Lat view | right wrist radiograph | image size 486x1030
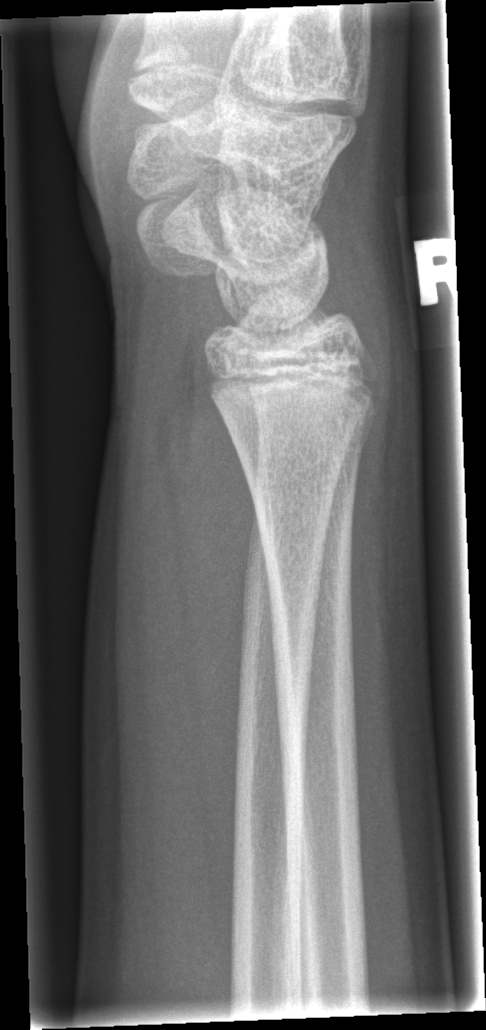
{
  "_coords": "boxes as x1,y1,x2,y2 (top-left / bottom-right, pixel units)",
  "pronatorsign": "1 @ (145, 315, 269, 739)",
  "fracture": "(223, 401, 379, 497)",
  "ao": "23r-M/2.1"
}